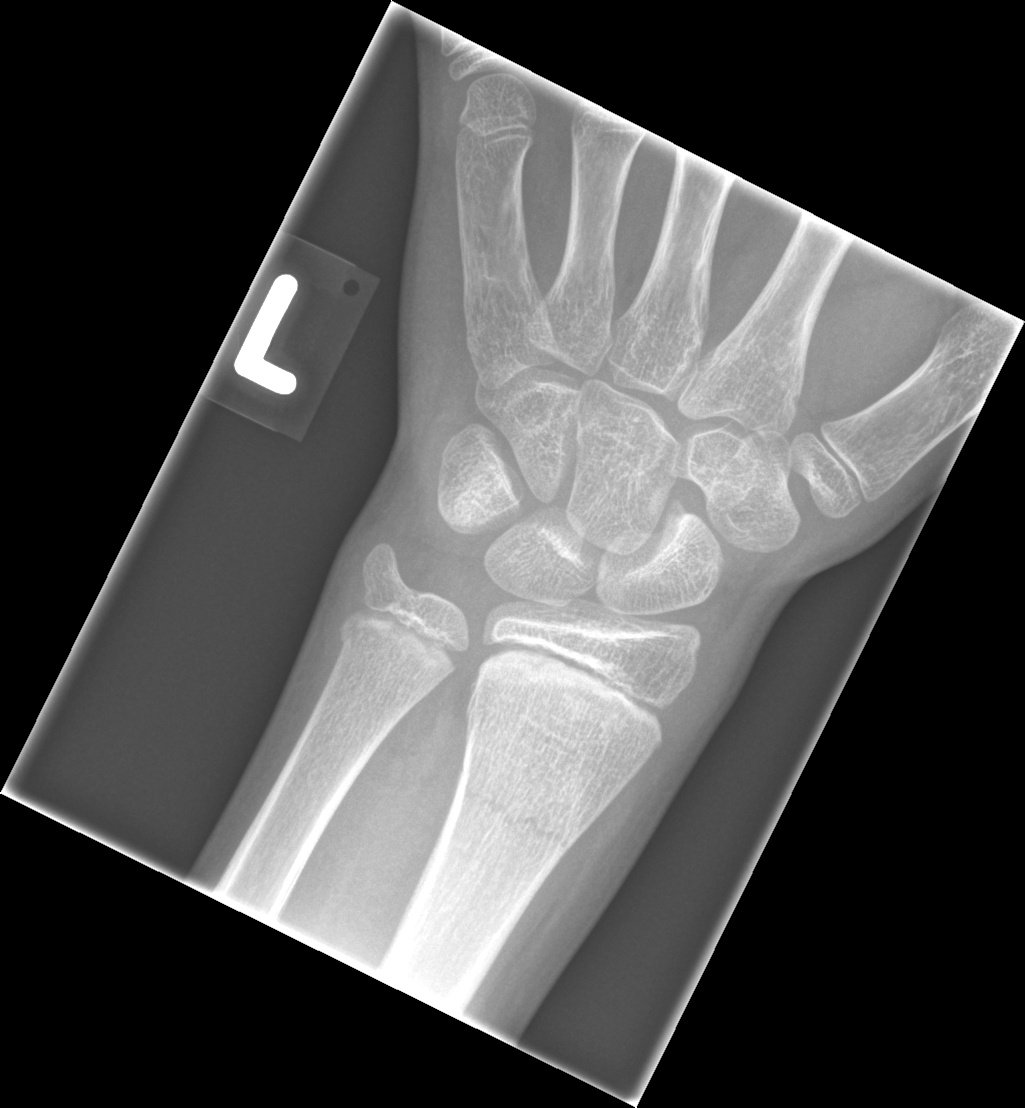 L wrist plain film; PA/AP projection; Siemens; 1025 x 1108 px —
* Coordinates are [x1, y1, x2, y2] in image pixels.
* Fracture: (450, 763, 579, 868) (337, 614, 444, 686).
* Fracture classified AO/OTA 23-M/3.1.